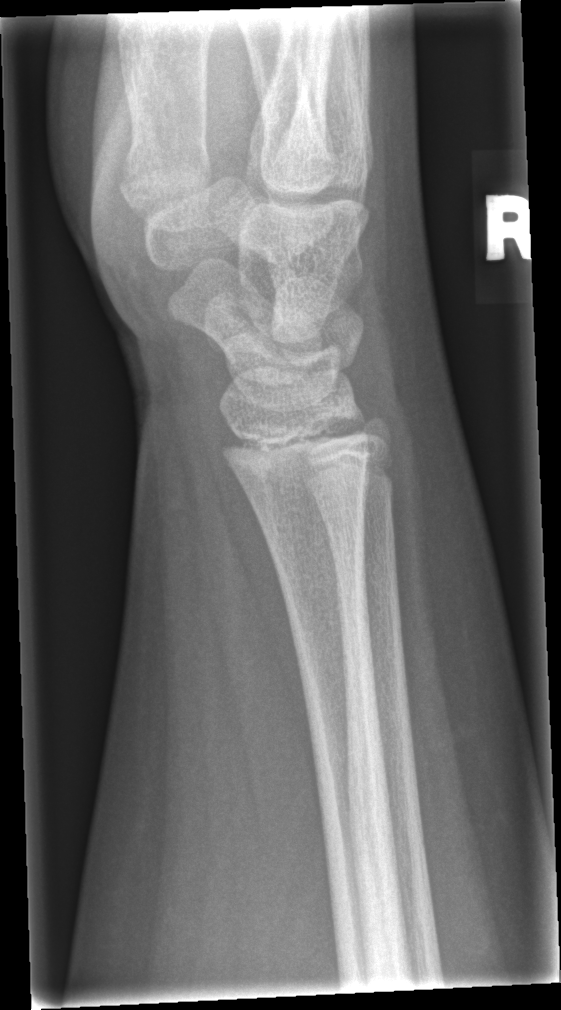
R wrist X-ray, acquired on Siemens, 80.8 mm image width.
{"fracture": "none labeled"}